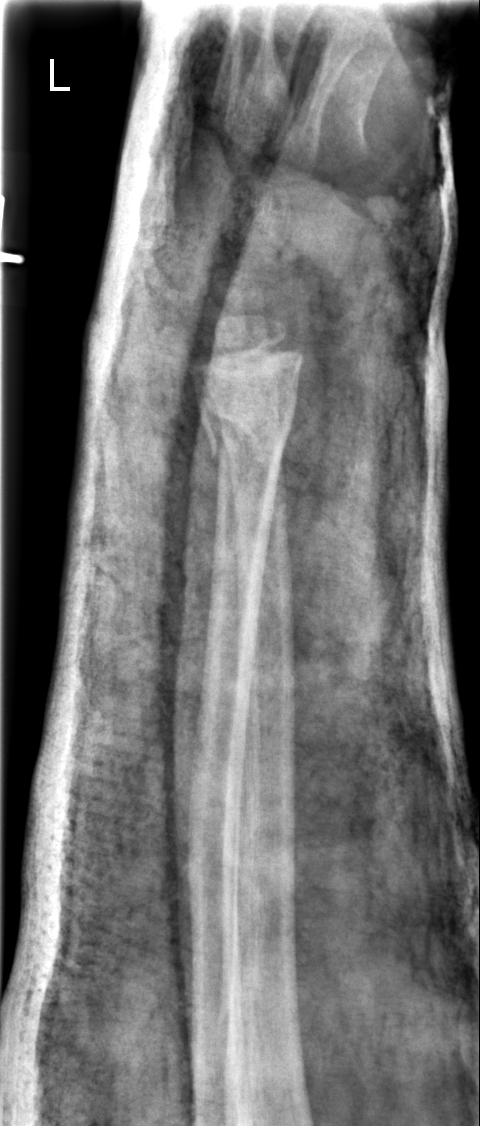 Lateral projection · L pediatric wrist radiograph · age 4.7 y, male · detector: Siemens
Q: Fracture present?
A: Bone fracture identified at [x1=195, y1=395, x2=297, y2=464]
Q: What is the AO/OTA classification?
A: AO/OTA classification: 23r-M/3.1; 23u-M/2.1